PA projection, Lt wrist plain film:

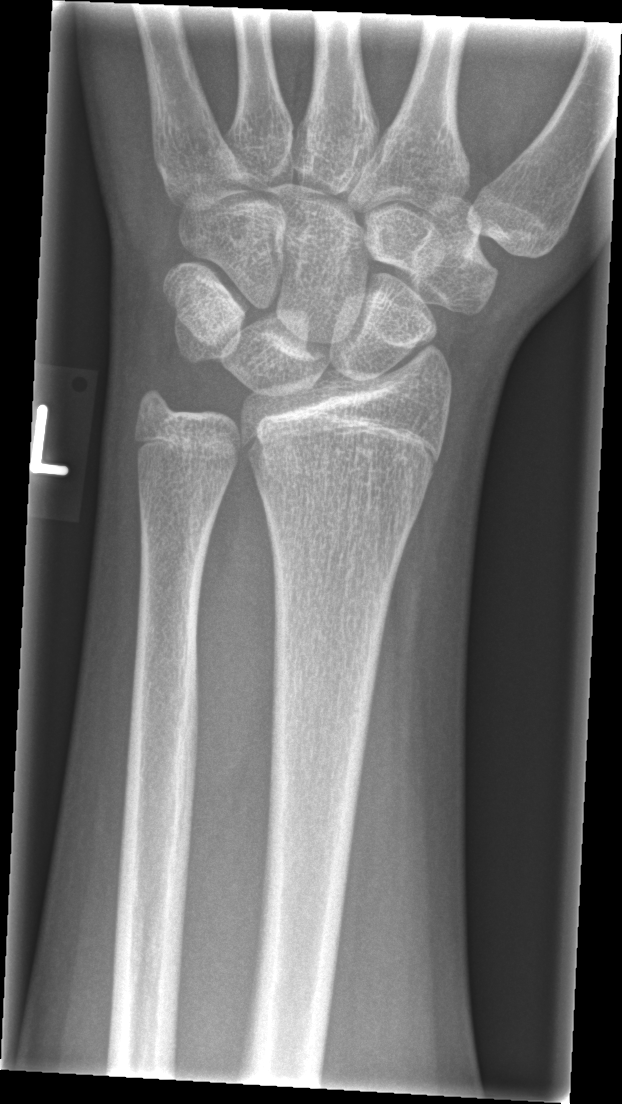

Findings: Fracture: none labeled.